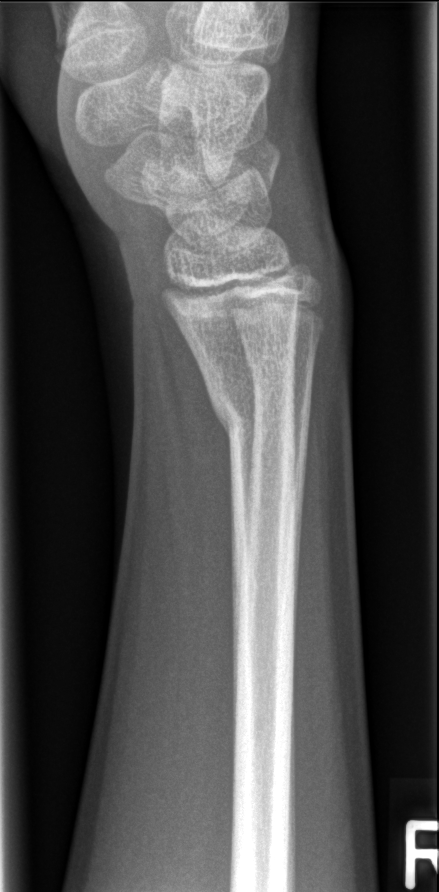

Lateral projection | R plain radiograph of the wrist | male, 12 yo
Findings: (pixel coordinates, top-left origin, xyxy) Two Fx at 208 386 300 461
  242 341 317 394. Fracture classified AO/OTA 23-M/2.1.